Right wrist radiograph, PA/AP view, 11.4y F
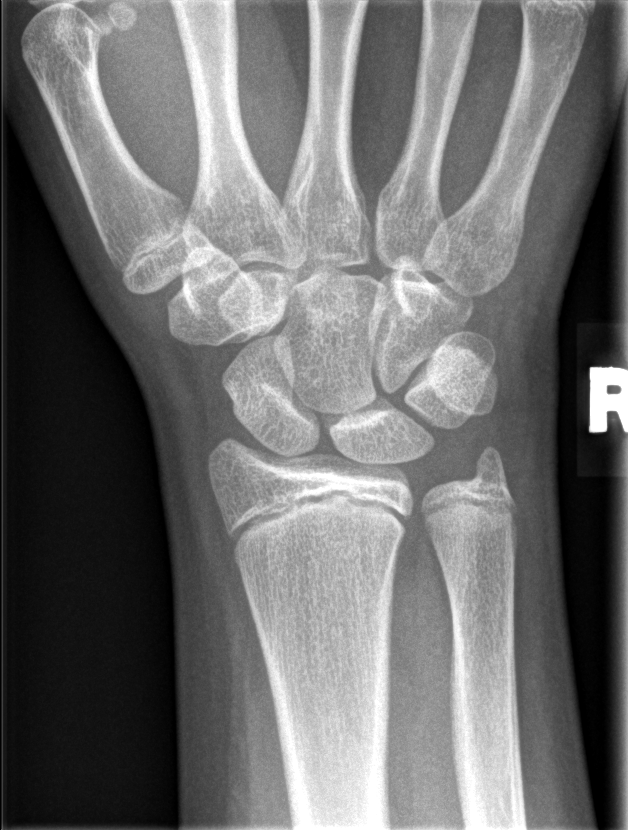 Fx: none labeled